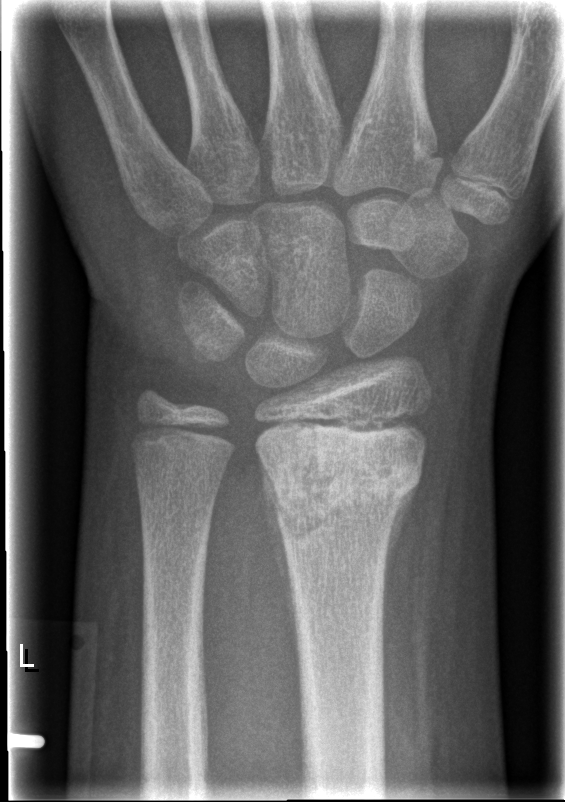
AP projection · Lt wrist plain film —
periosteal new bone: 2 @ (257, 452, 299, 675), (380, 480, 421, 638)
osteopenia: present
AO classification: 23r-M/3.1
bone fracture: (259, 424, 431, 547)